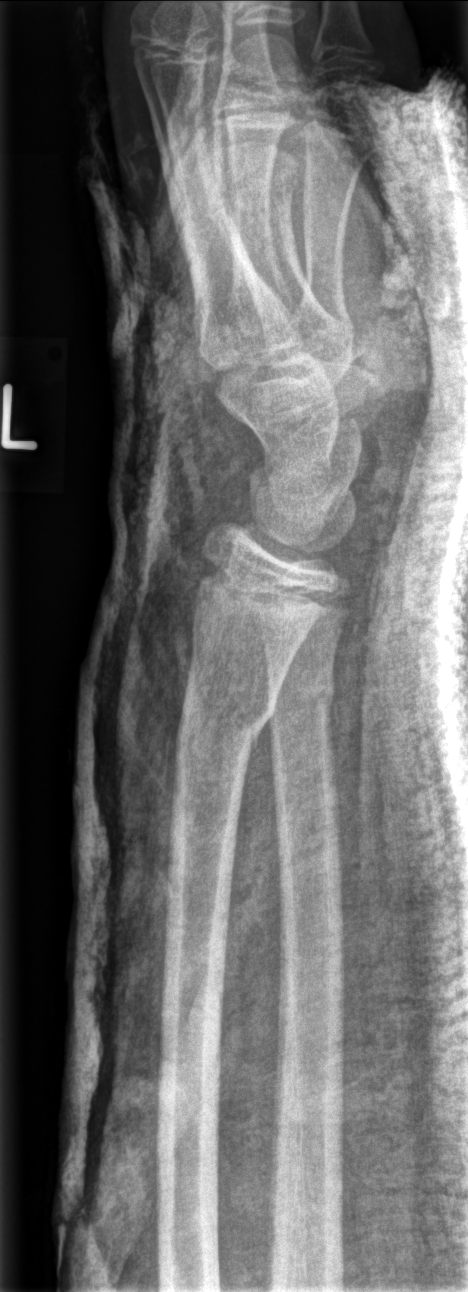 Lat projection; left wrist XR; age 11.2 y, female —
Two Fx at 172,685,281,750; 266,662,340,720.